Rt wrist plain film, lat projection, male, 10.7 yo, acquired on Siemens, 70.7 mm image width — 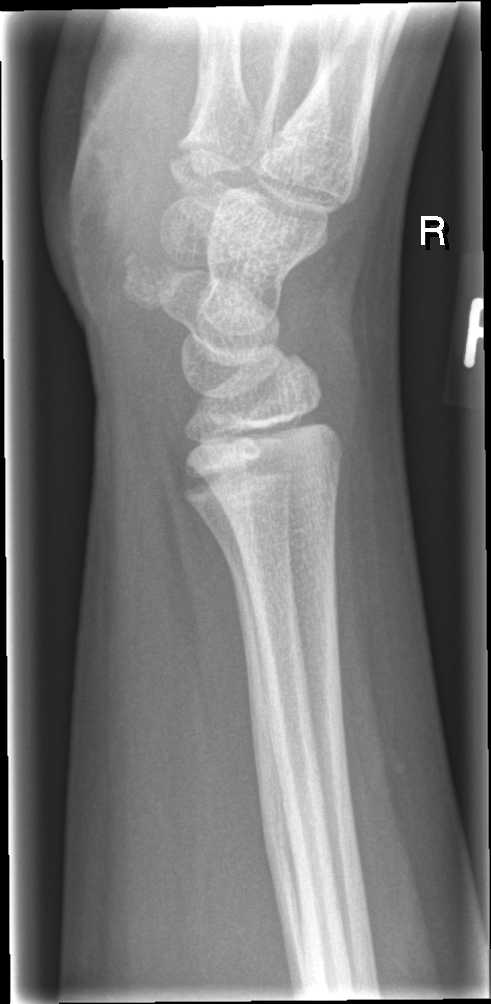 AO/OTA = 23u-E/7
Fracture = present but not clearly seen in this view